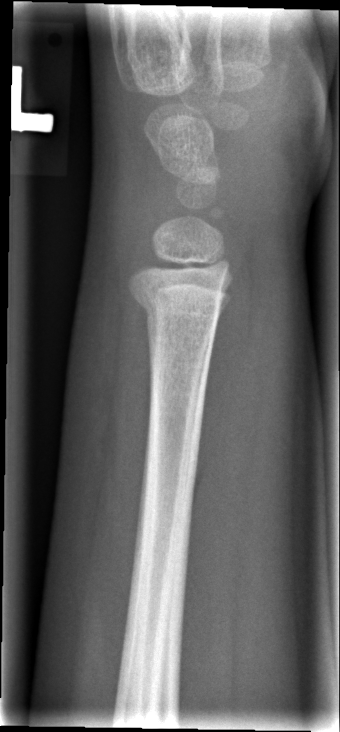

Left wrist pediatric wrist radiograph; lateral; female, 4.8 yo.
(coordinates are [x1, y1, x2, y2] in image pixels)
AO classification = 23r-M/2.1
Fx = (126, 266, 233, 327)